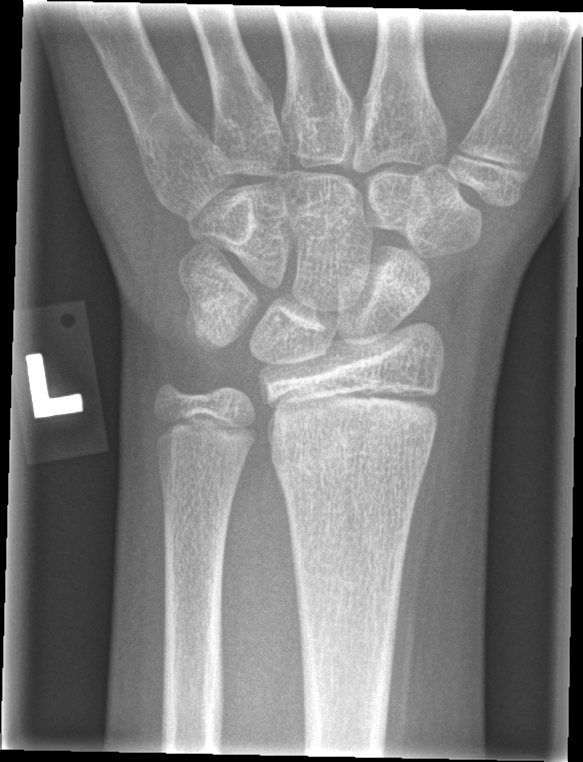
Left wrist radiograph · PA projection · pediatric patient (female, age 12.5) · presentation radiograph · 84.0 mm image width · image size 583x762
* Fx: 268,422,436,490.
* AO code 23r-M/2.1.